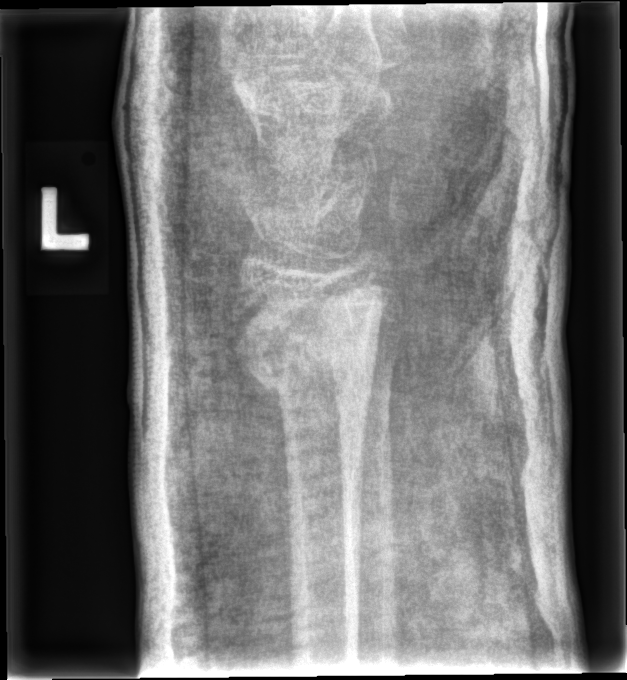
Lat projection; left wrist X-ray; age 12.6 y, female; Siemens —
- Bounding boxes in image-pixel xyxy.
- One Fx at [x1=227, y1=270, x2=388, y2=409].